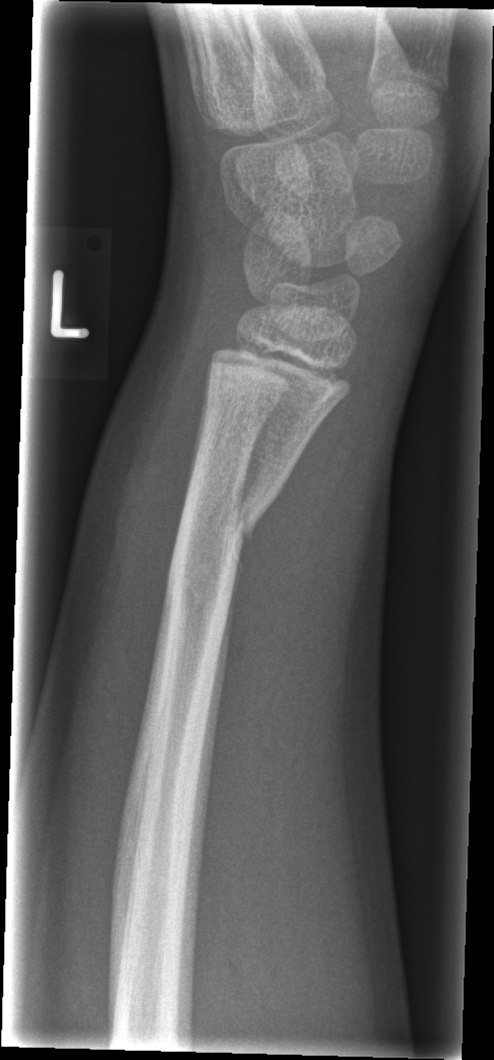 Lateral · Lt wrist radiograph · boy, 8.2 yo
Soft-tissue swelling identified at (69, 352, 200, 635). Fx: (163, 482, 281, 609). AO code 23-M/3.1.